Lt wrist plain film · lat projection · age 9.4 y, girl · 482x903.
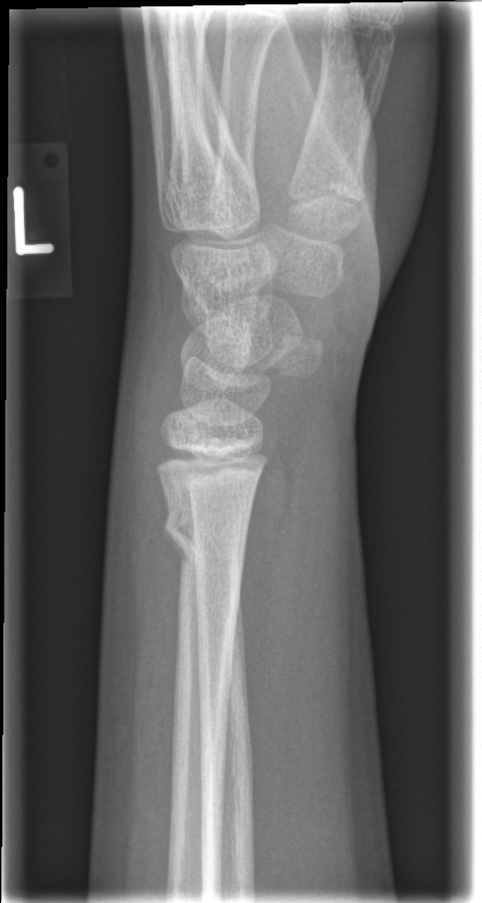
• Fx: [161, 502, 250, 573].